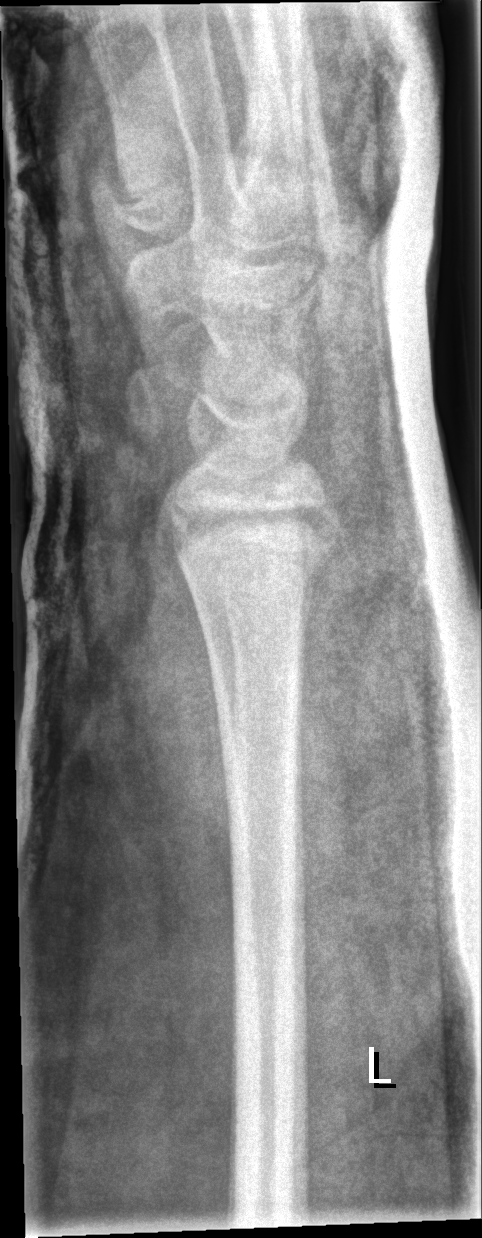 Left plain radiograph of the wrist · lat projection · age 11.7 y, male —
  # coordinates are [x1, y1, x2, y2] in image pixels
  fracture: [159, 505, 350, 626]
  ao: 23r-E/2.1; 23u-E/7